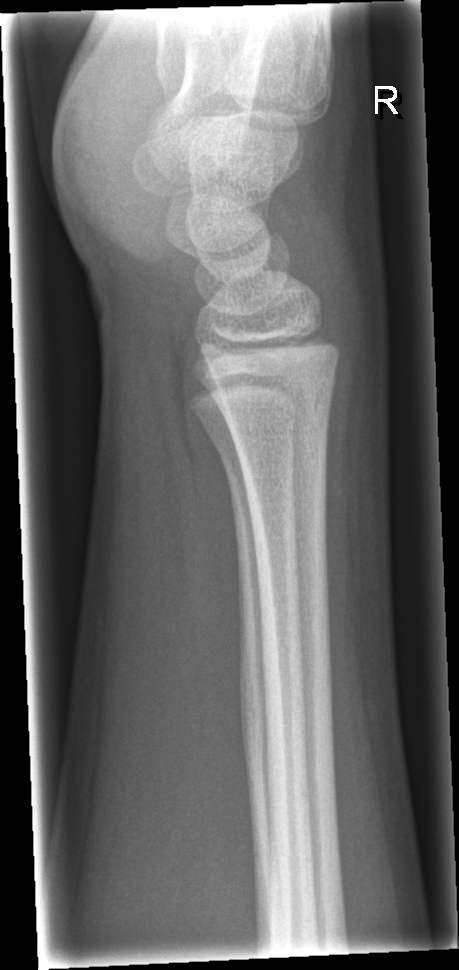

Lateral, right wrist plain radiograph of the wrist, pediatric patient (boy, age 10.1).
Fx: none labeled